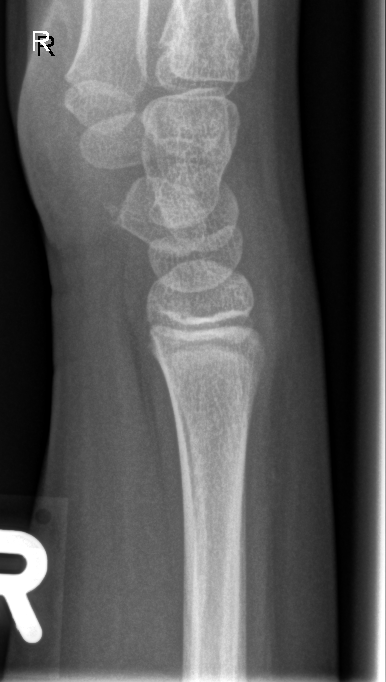
R wrist XR | lateral —
* No Fx annotated.